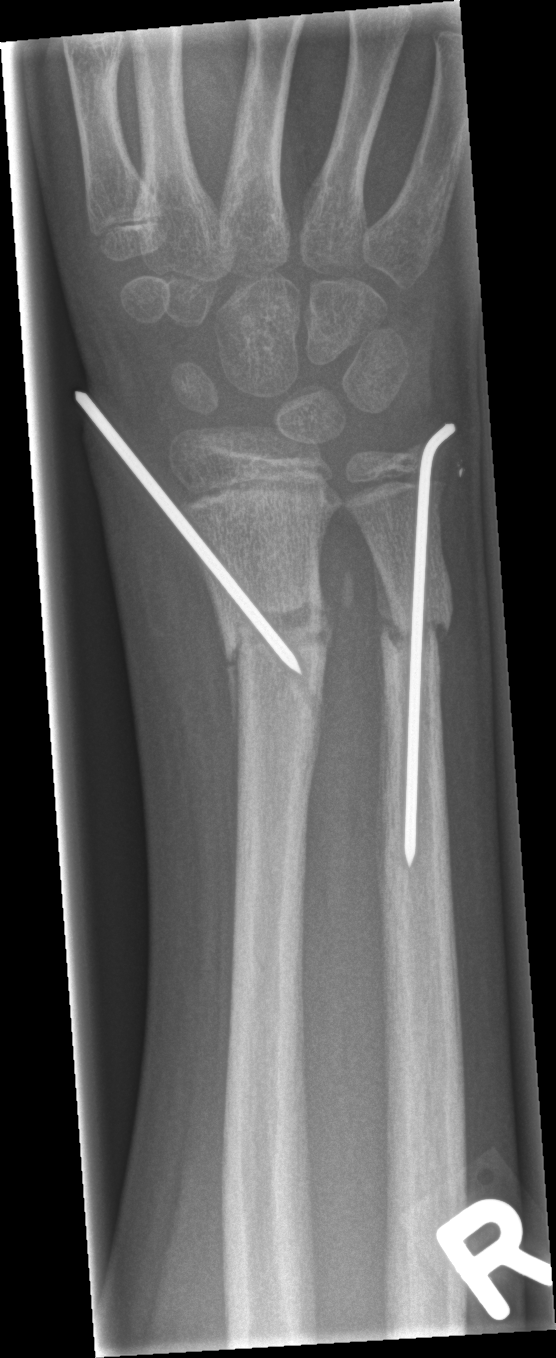
Right wrist pediatric wrist radiograph, AP projection, pediatric patient (male, age 12.5) —
- Bone fracture: <218,587>-<334,680>, <372,593>-<456,656>.
- Osteopenia.
- Periosteal new bone identified at <373,554>-<402,646>; <224,647>-<241,781>.
- AO code 23-M/3.1.
- Hardware: <72,389>-<308,678>; <398,416>-<461,872>.